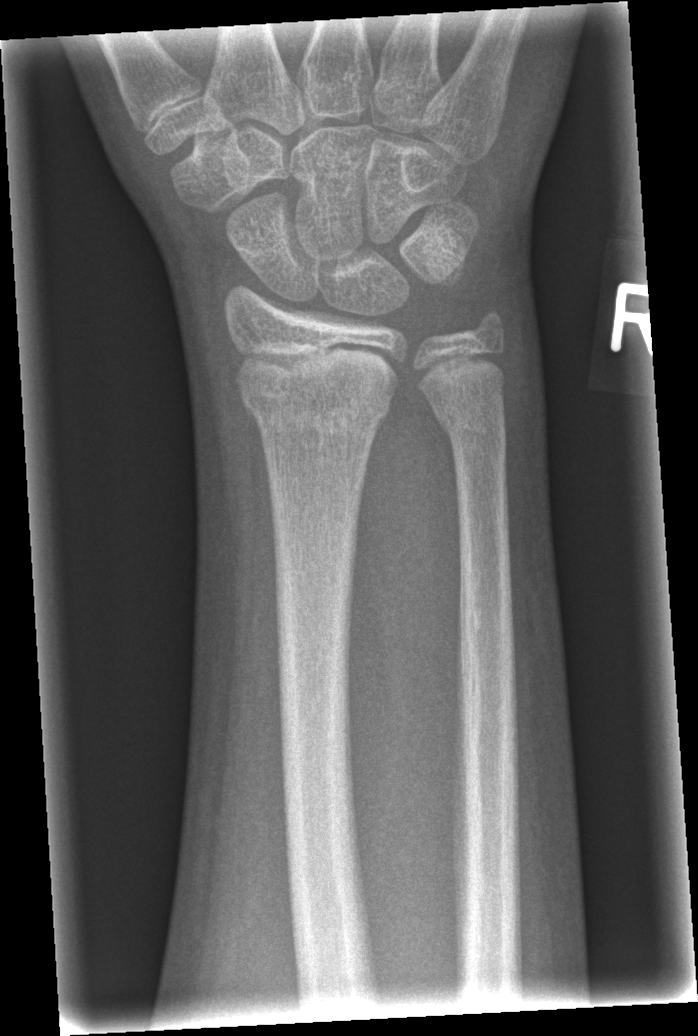

Right wrist plain film, PA/AP view.
Boxes as x1,y1,x2,y2 (top-left / bottom-right, pixel units).
Fx identified at [x1=230, y1=343, x2=397, y2=434]; [x1=431, y1=398, x2=509, y2=452]; [x1=466, y1=301, x2=513, y2=351].